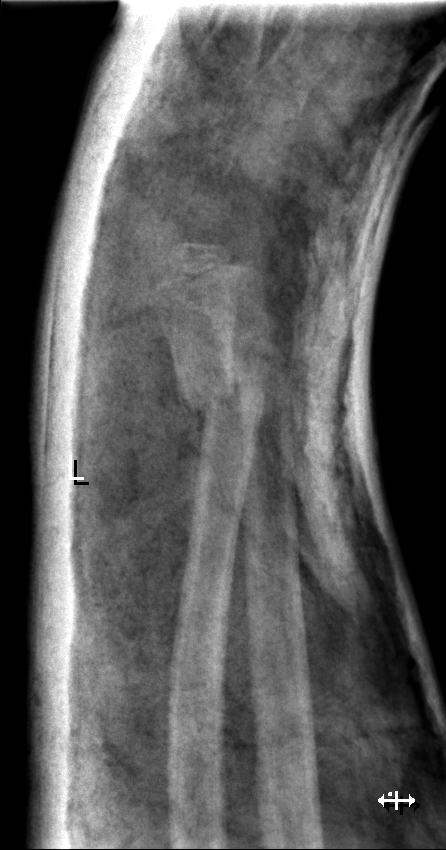 Left wrist radiograph | lateral | 446 by 850 pixels:
Findings: AO code 23r-M/3.1. Fx identified at [x1=169, y1=351, x2=271, y2=433].